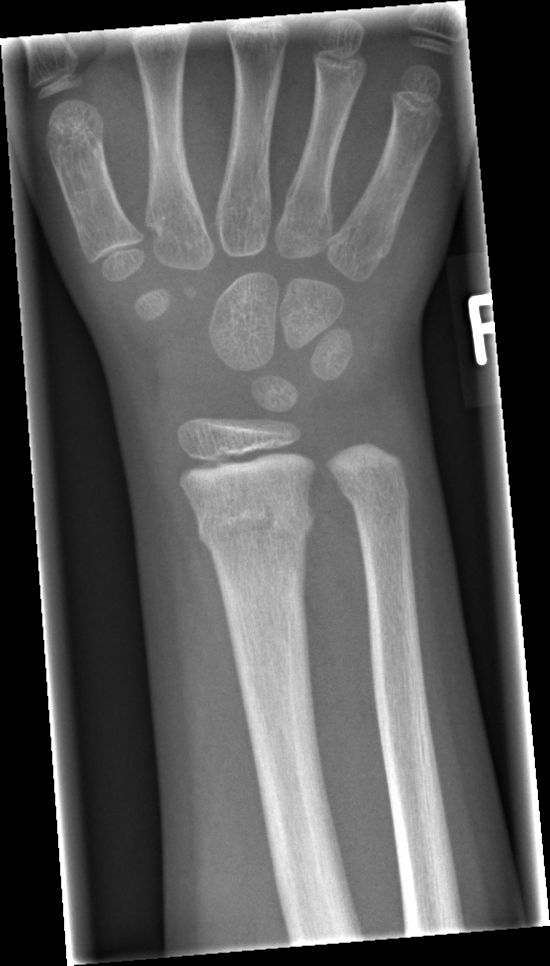

Posteroanterior view; R wrist plain film; age 4.9 y, female; 550 x 966 px
FINDINGS: (bounding boxes in image-pixel xyxy) Fracture classified AO/OTA 23-M/2.1. Fx identified at (190, 491, 318, 557), (334, 467, 414, 521).